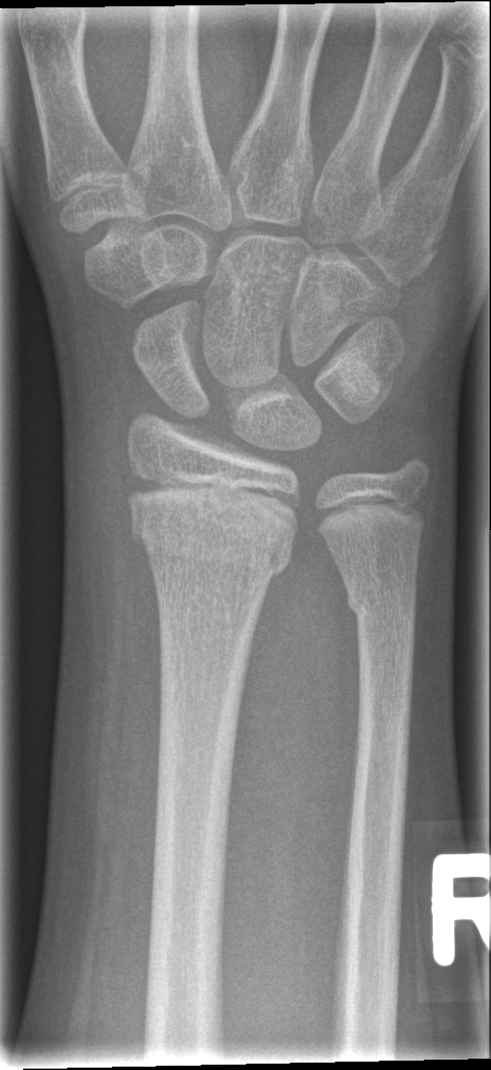

Rt wrist XR, frontal projection, boy, 12.3 yo —
FINDINGS — (pixel coordinates, top-left origin, xyxy) Bone fracture identified at (129, 507, 295, 584), (344, 581, 420, 639).